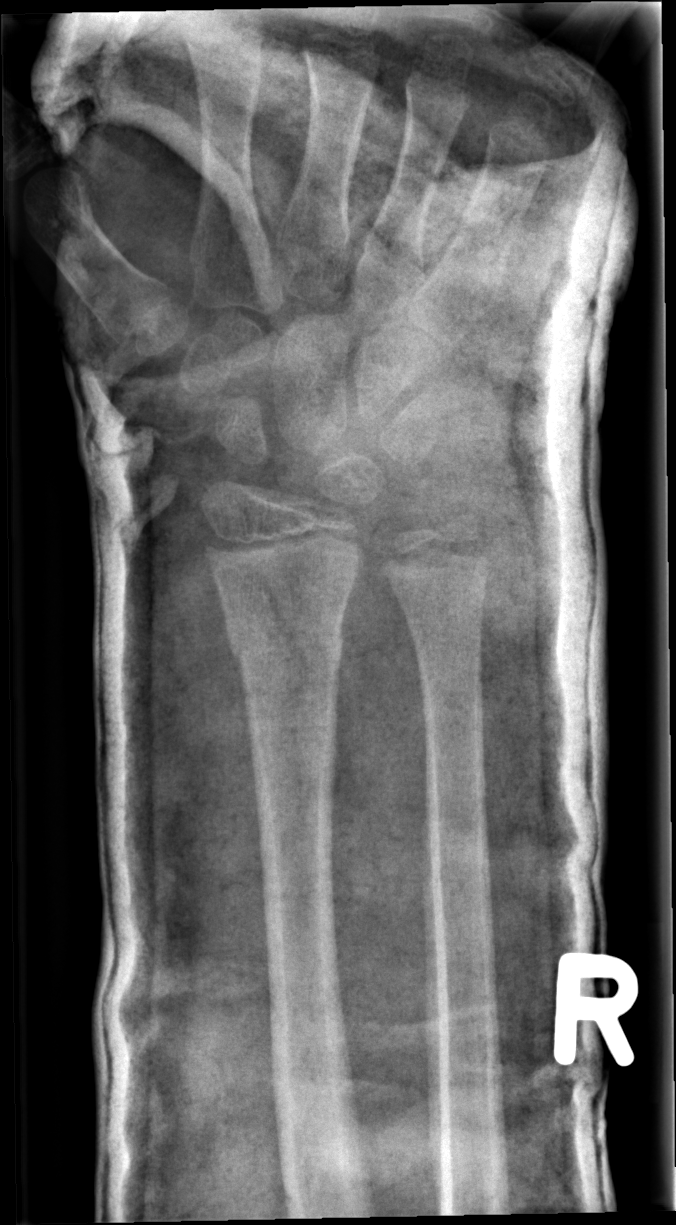
Right wrist plain film, AP view, pediatric patient (male, age 8.7), in cast.
• Coordinates are [x1, y1, x2, y2] in image pixels.
• AO/OTA classification: 23r-M/3.1.
• Fracture: 225,620,350,677.